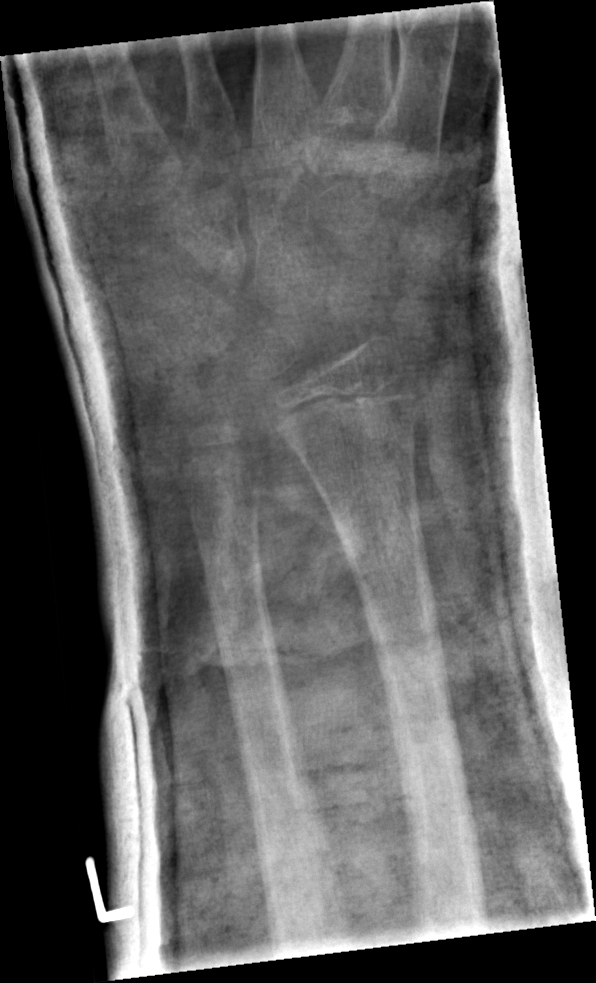 Posteroanterior projection; left wrist radiograph; pediatric patient (male, age 7.1); cast in situ —
• No fracture annotation.